Lateral view · left pediatric wrist radiograph · 10.6-year-old girl · in cast — 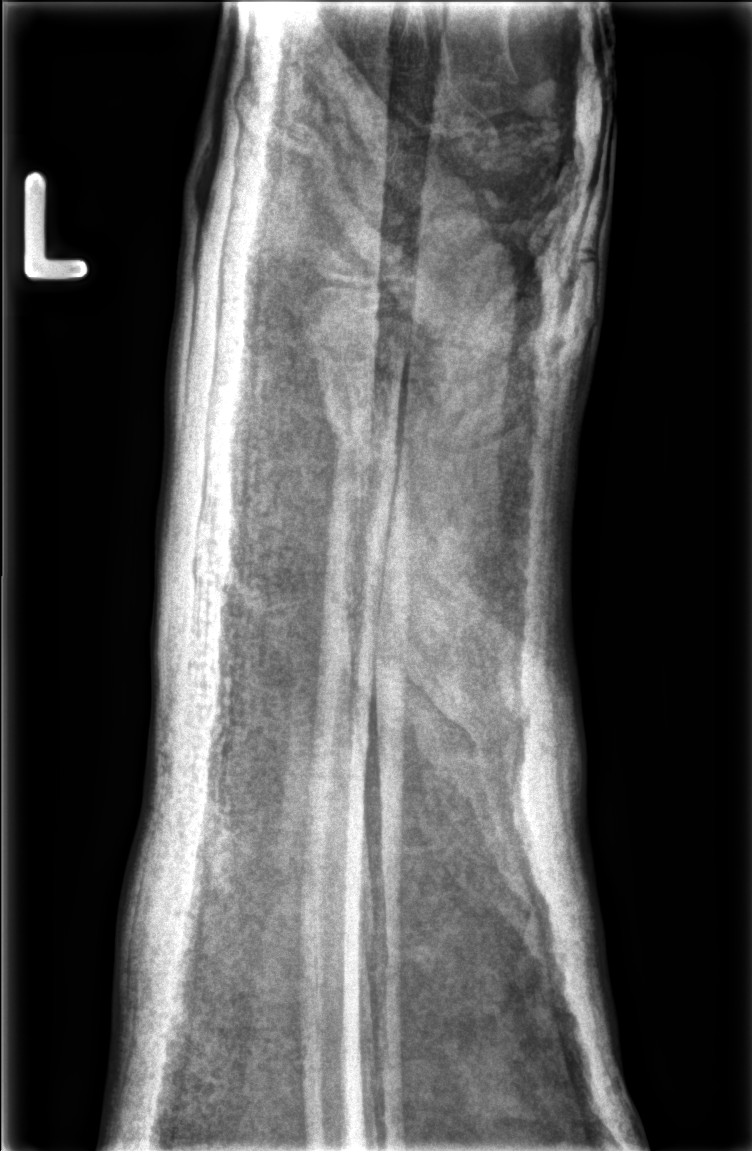
Fx: 1 @ <324,413>-<414,473>
AO code: 23r-M/3.1